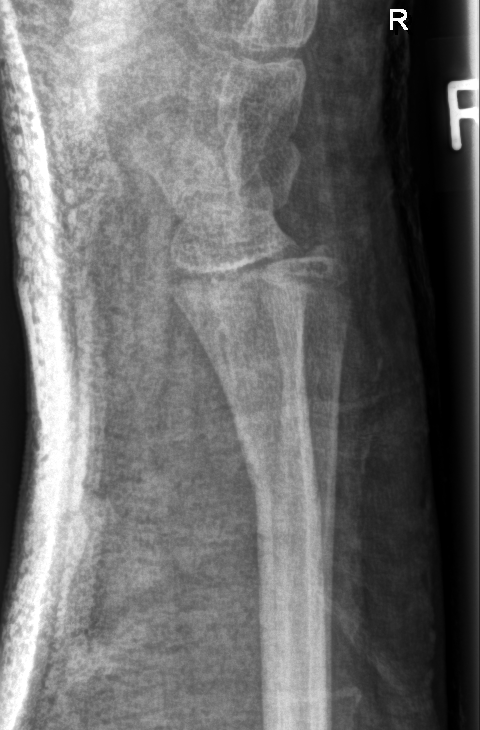

Right wrist plain radiograph of the wrist; lat projection; 10.4-year-old female; follow-up study
AO code 23r-M/2.1.
Fx — 239,439,326,531.